Left wrist X-ray; lat projection; 375x892
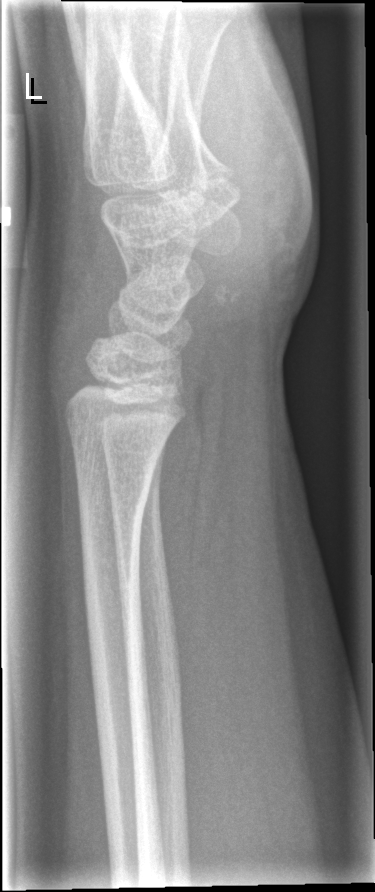
No fracture annotation.